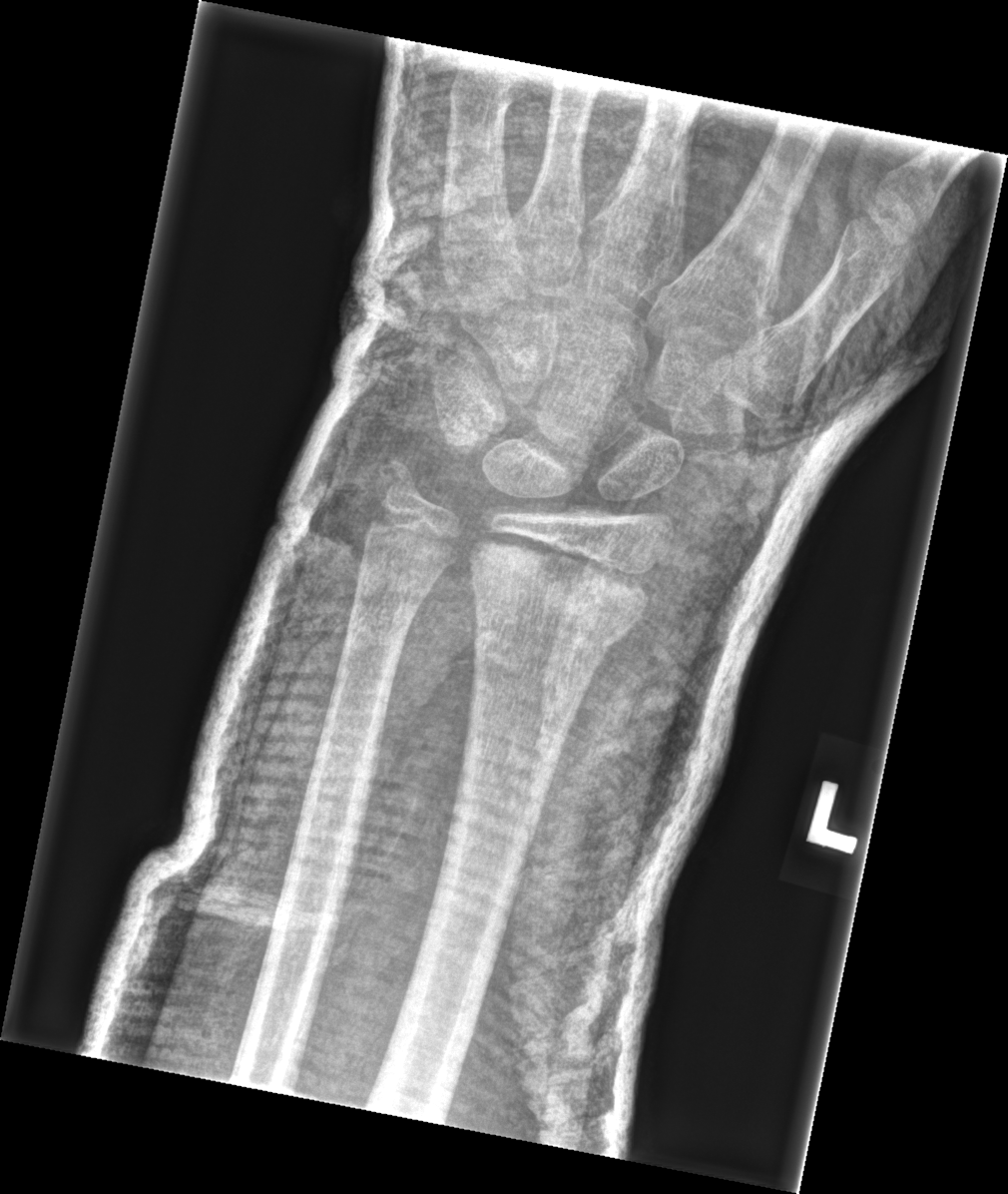

Left wrist plain film, frontal view, 11.1y M, cast in situ, 1008 by 1194 pixels —
AO code: 23r-E/2.1
bone fracture: <470,568>-<641,667>